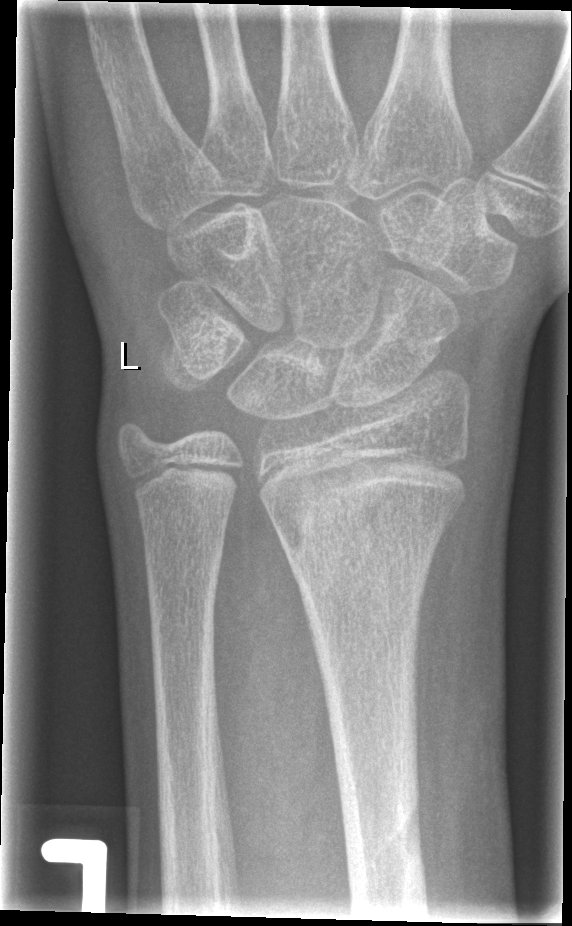

L wrist X-ray | AP view | pediatric patient (male, age 13) | 572 x 926 px.
bone variant: bbox(353, 793, 429, 919)
Fx: 1 @ bbox(262, 435, 470, 588)